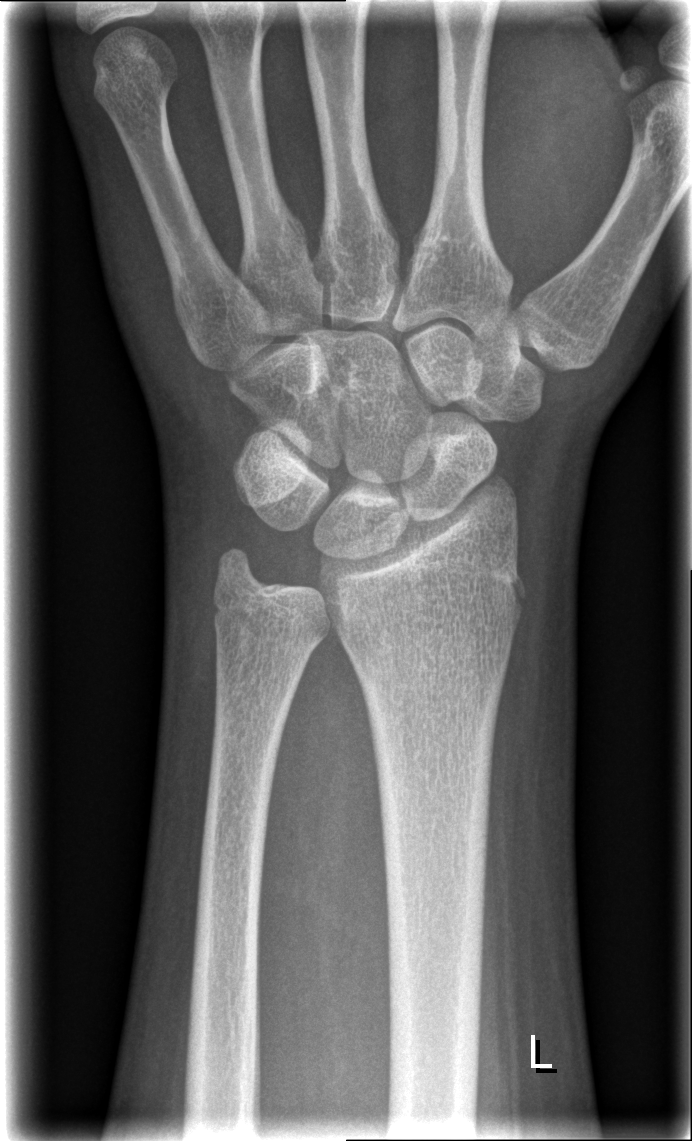
Frontal projection | Lt wrist radiograph | 17.3-year-old female | initial study
Fx = none labeled